AP | left plain radiograph of the wrist | 10.2y F 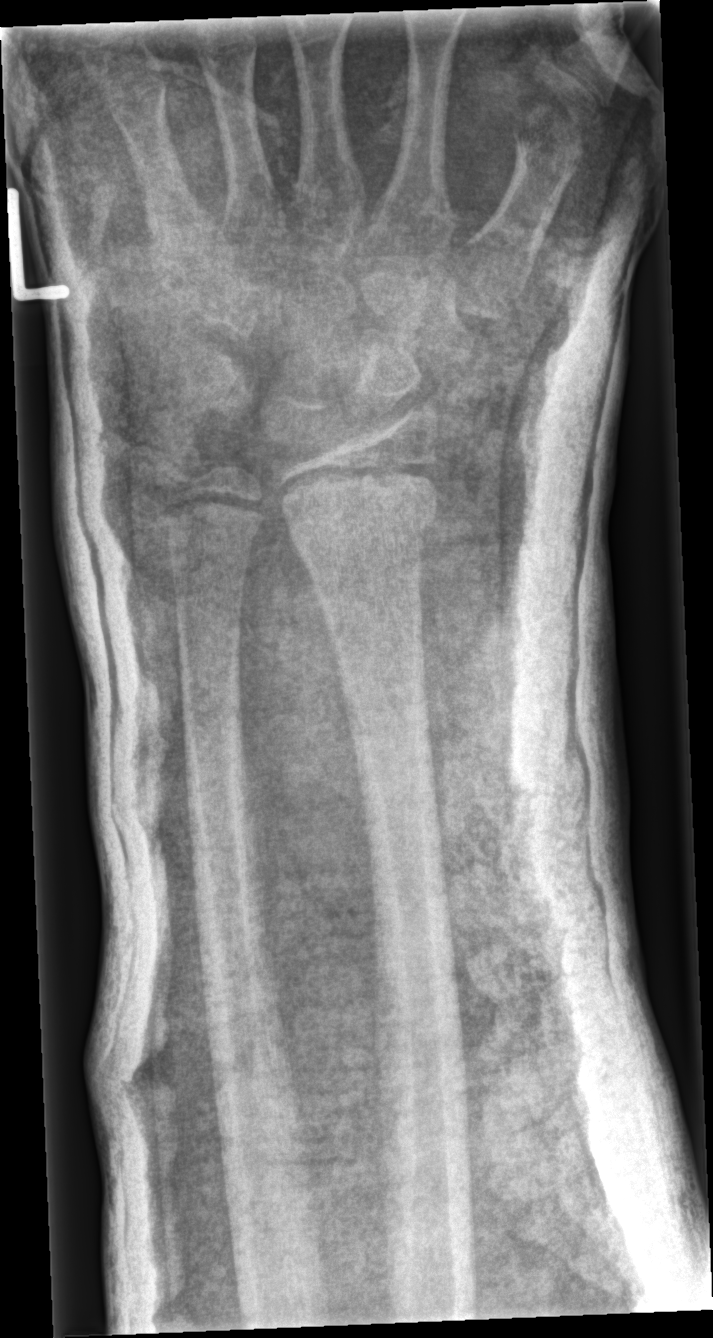
Fracture — (left=275, top=474, right=440, bottom=553).